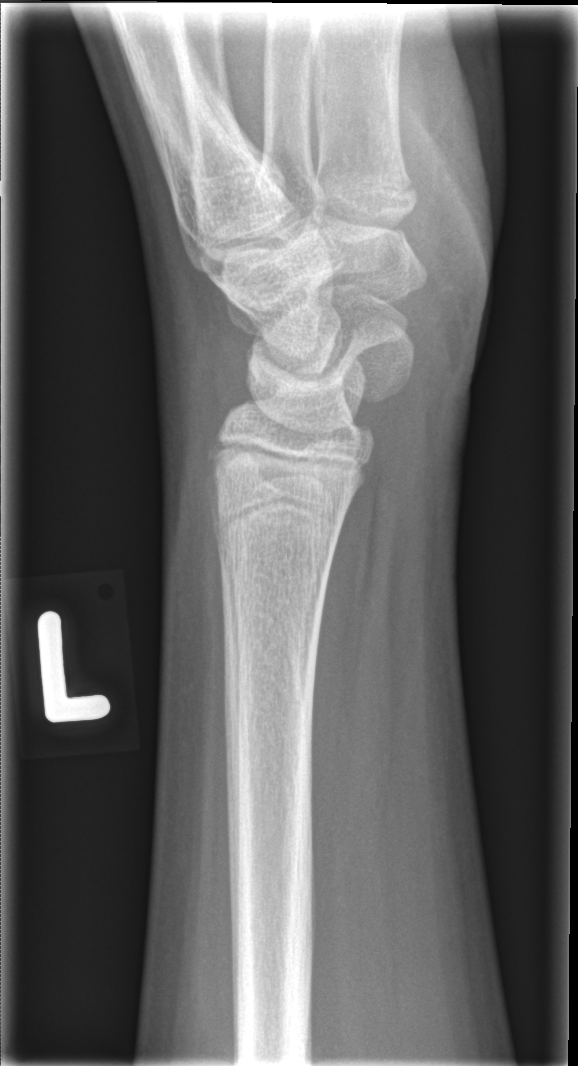
L wrist X-ray | lateral view | 83.2 mm image width —
{"fracture": "none labeled"}